Left wrist plain film, PA, acquired on Siemens:
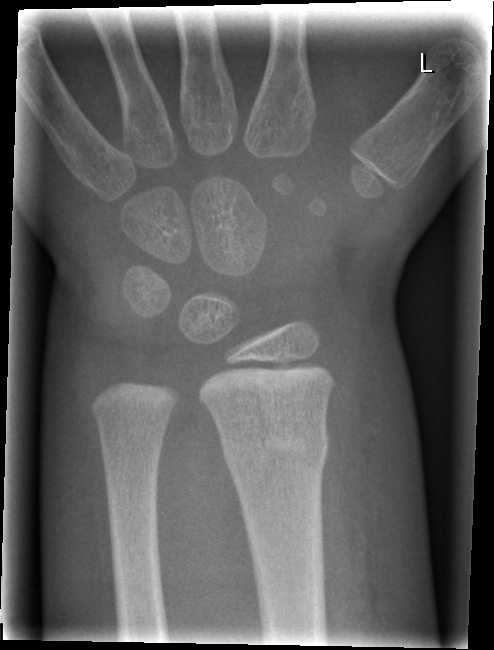
FINDINGS: (pixel coordinates, top-left origin, xyxy) Fx: [217, 416, 331, 473].